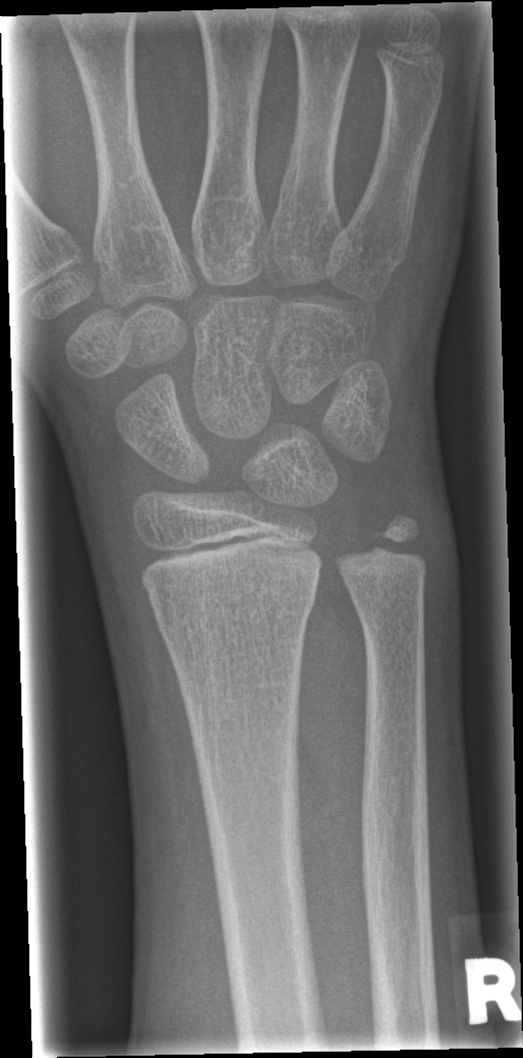 AP view · right wrist X-ray · male, 10.9 yo · presentation radiograph · acquired on Siemens
Findings: Fracture: [x1=152, y1=584, x2=318, y2=650]. Fracture classified AO/OTA 23r-M/2.1.